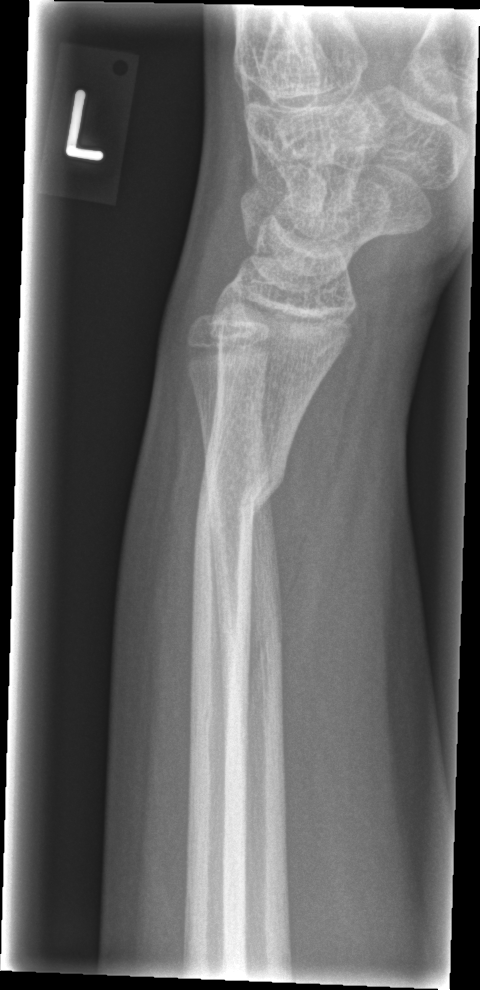
Lateral view; left wrist radiograph; 11.3y F; acquired on Siemens; 480x990
fracture: 1 @ [x1=190, y1=456, x2=293, y2=545]
ao: 23r-M/3.1; 23u-M/2.1